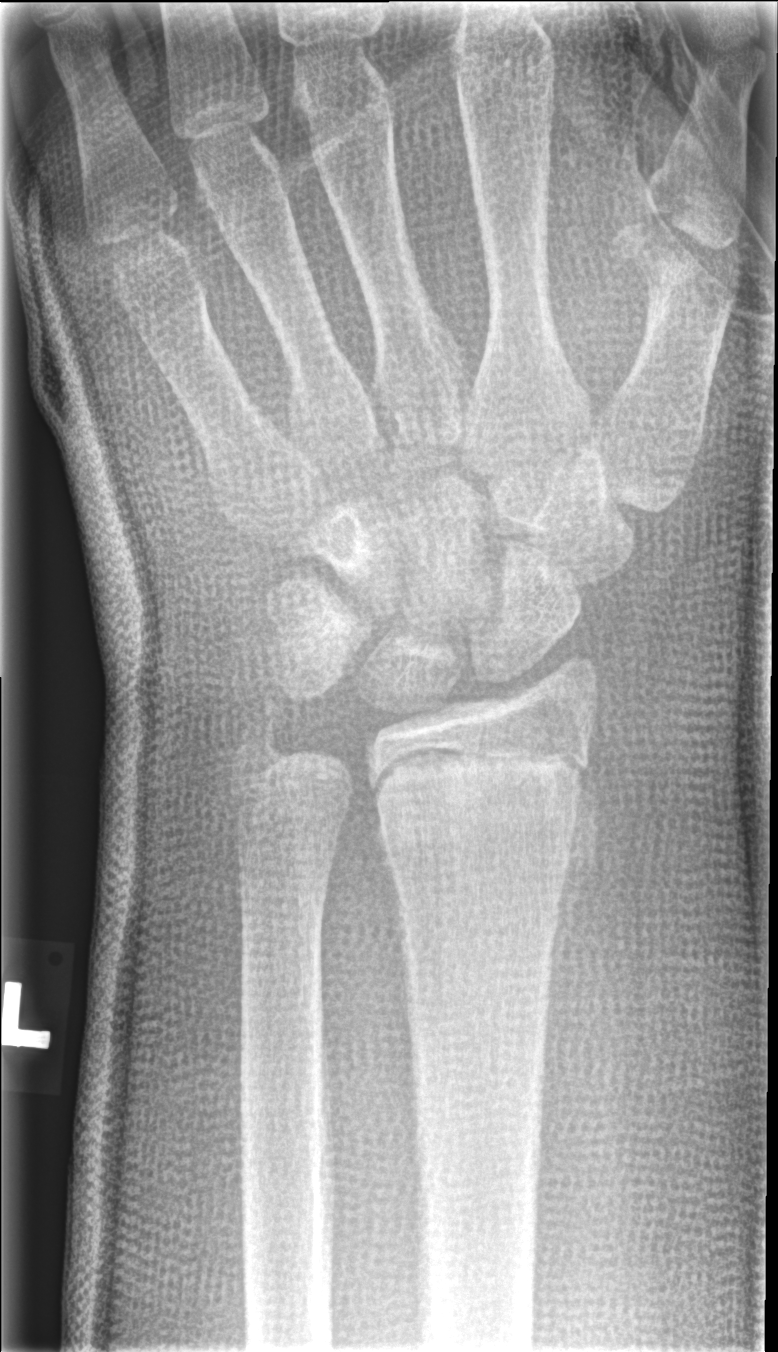
Left wrist XR · PA projection · imaged through cast · 778 x 1352 px
AO/OTA classification: 23r-E/2.1; 23u-E/7.
Bone fractures — (left=368, top=733, right=593, bottom=869), (left=231, top=695, right=300, bottom=768).